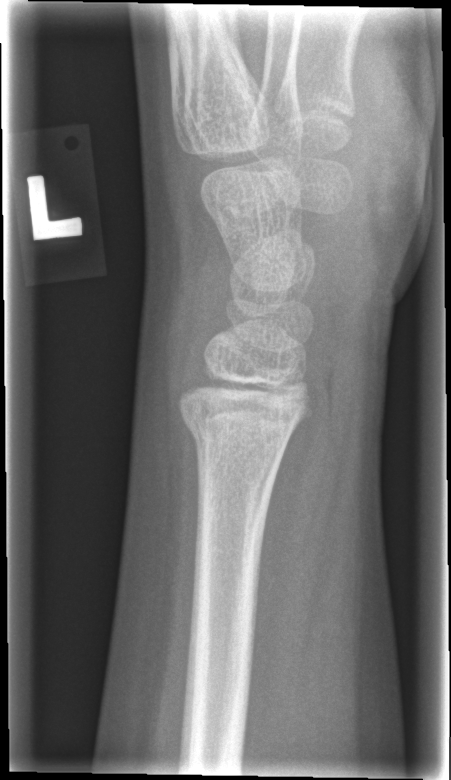

L wrist XR, lateral, pediatric patient (boy, age 9.8), initial study, image 64.9 mm wide
Findings: (pixel coordinates, top-left origin, xyxy) Fracture — [x1=178, y1=403, x2=299, y2=473]. Fracture classified AO/OTA 23r-M/2.1.